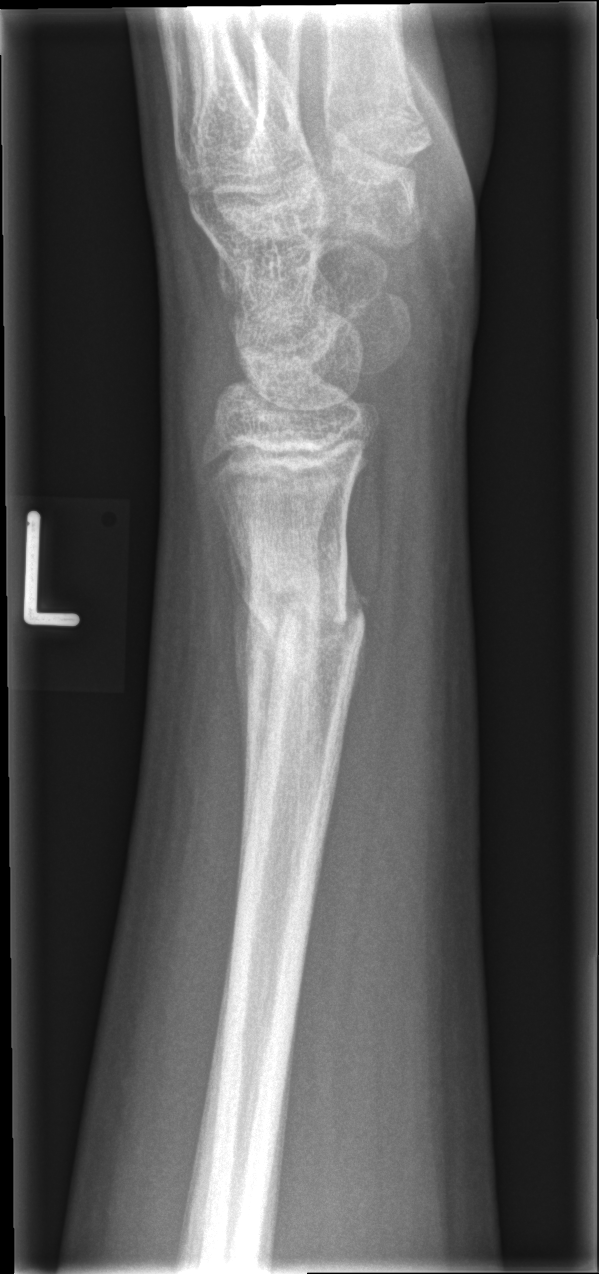

Left wrist X-ray | lat —
• Pixel coordinates, top-left origin, xyxy.
• Periosteal thickening identified at bbox(339, 532, 369, 643).
• Fx — bbox(217, 547, 364, 682).